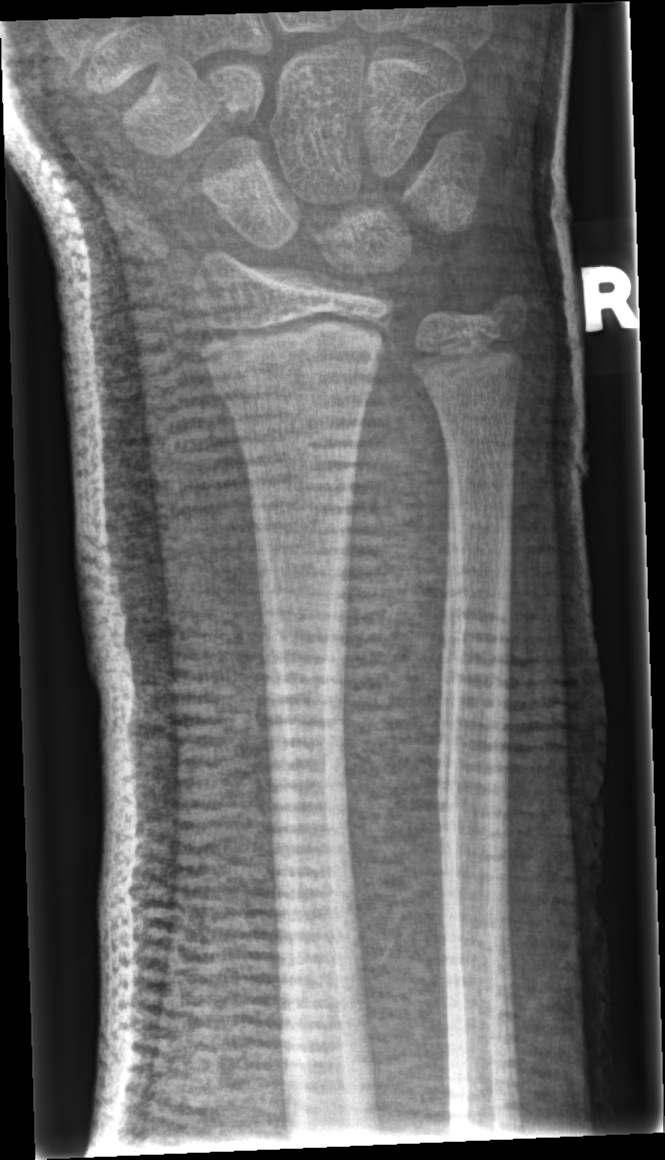 Right wrist X-ray, AP projection, subsequent exam, cast present.
• Fracture: 207,342,386,415.